Lateral view; R wrist radiograph; 498x784. 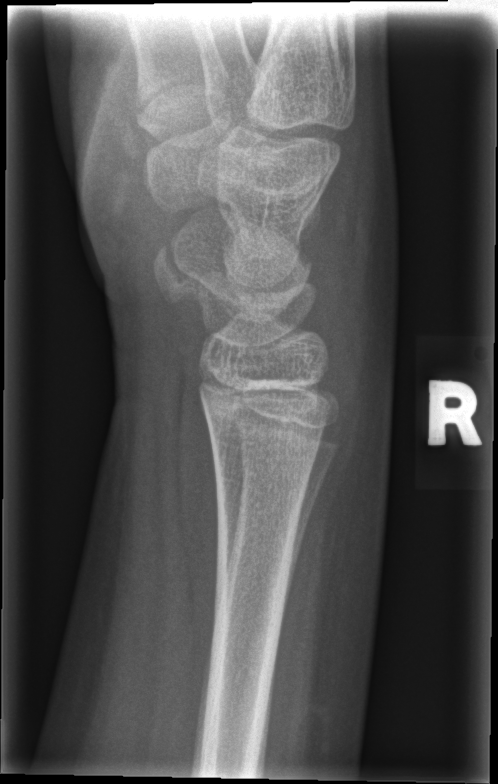
{"fracture": "none labeled"}